Lat, left wrist XR, male, 11.8 yo 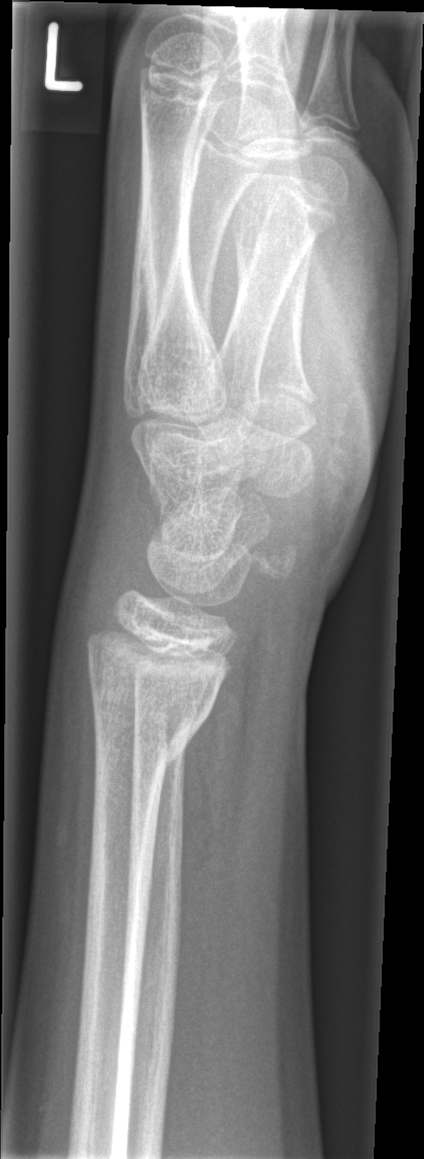

Fx: (91, 699, 211, 772)
Pronator quadratus fat-pad sign: (175, 644, 259, 923)